Right wrist radiograph | PA projection | age 9.8 y, female — 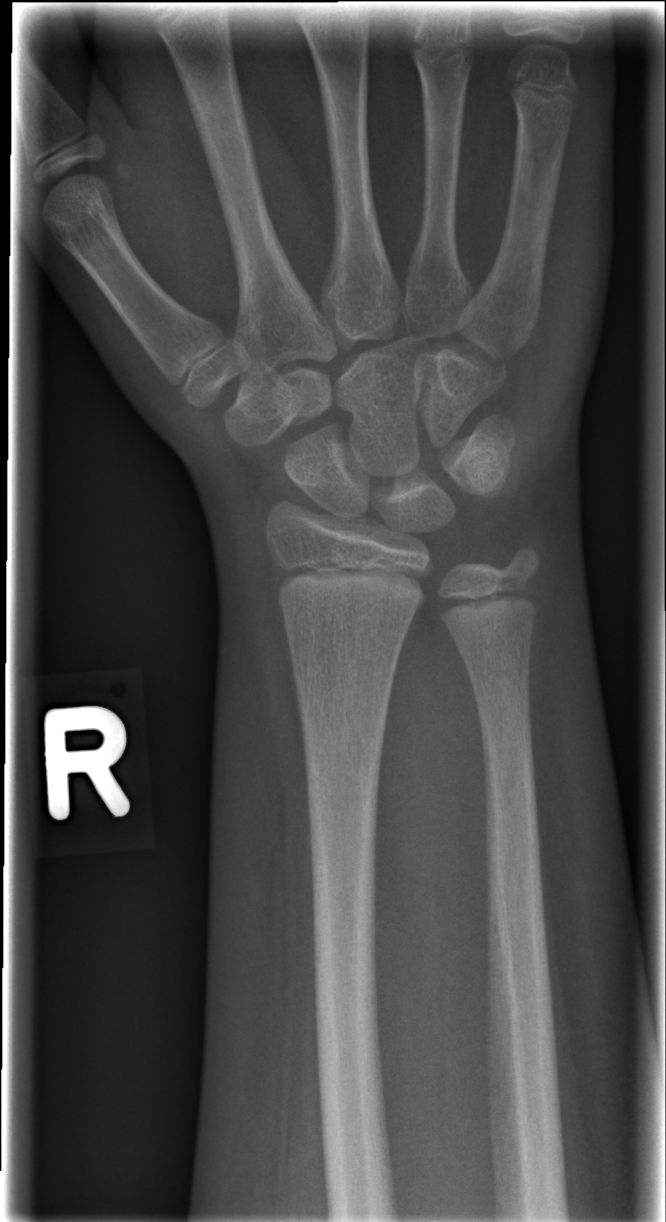
No fracture labeled.